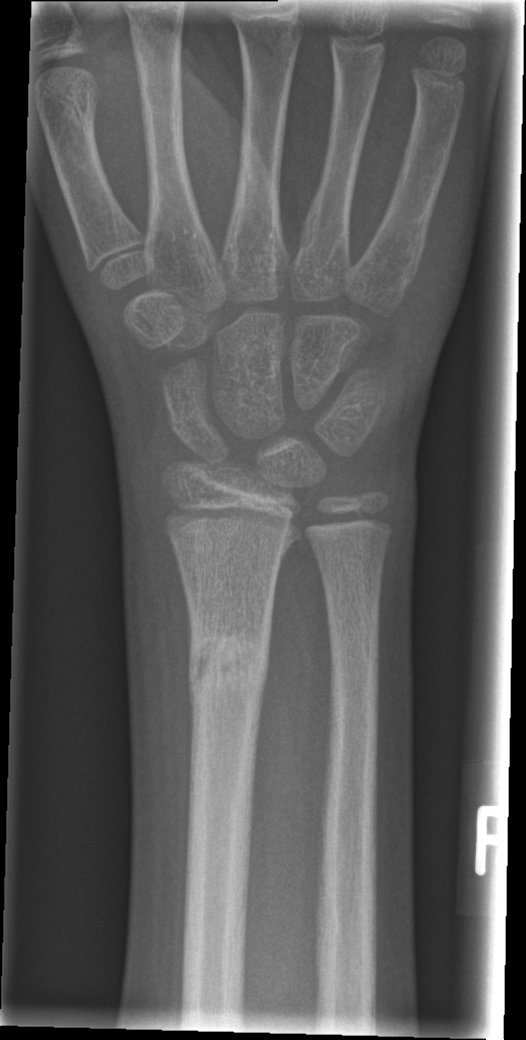 R wrist plain film, PA/AP view, pediatric patient (boy, age 9.4) —
Coordinates are [x1, y1, x2, y2] in image pixels. Fracture — [187, 633, 272, 706].